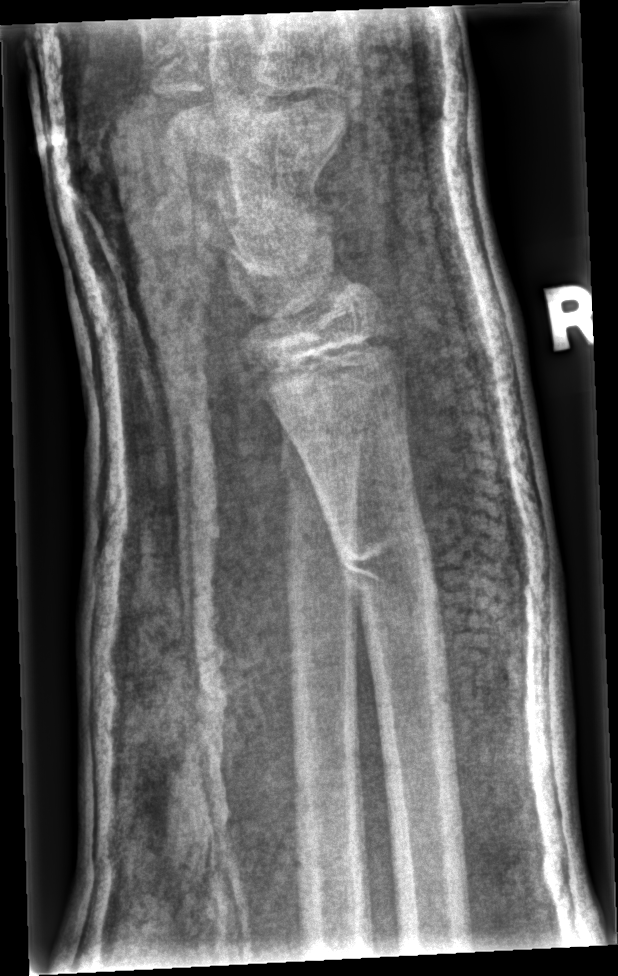

Lat view · R wrist plain film · age 12.6 y, male · cast present.
{
  "ao": "23-M/2.1",
  "fracture": "[332, 522, 440, 606], [276, 448, 365, 504]"
}